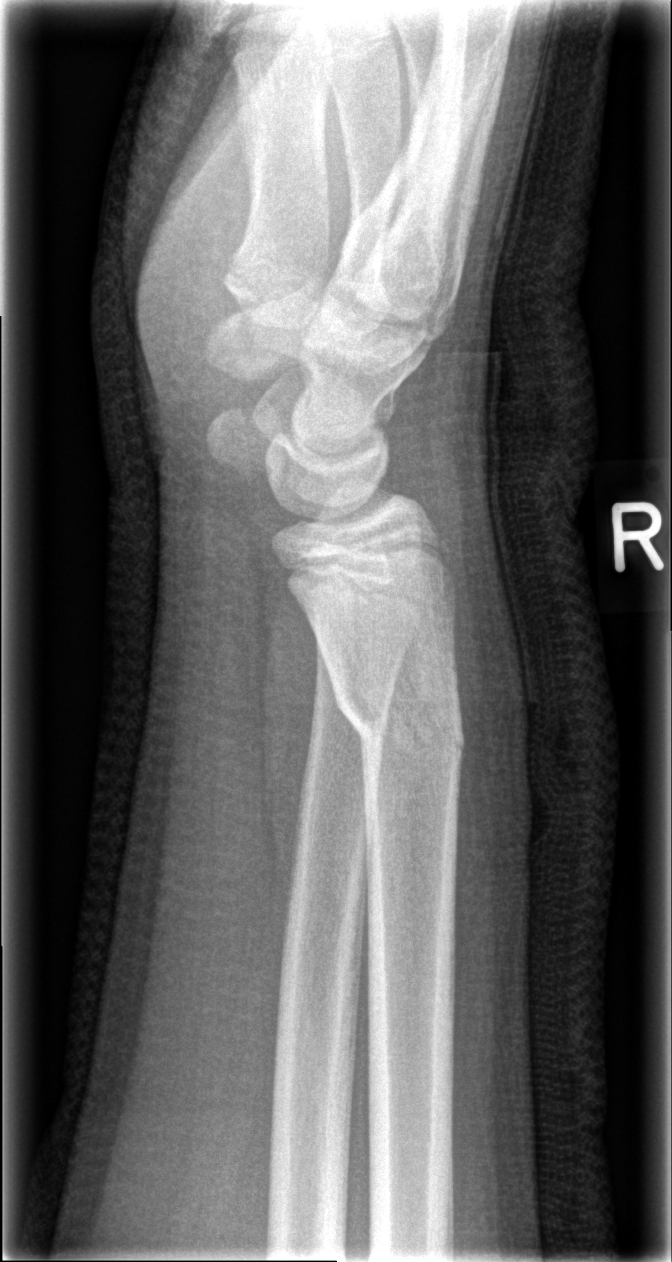 Lateral · R wrist plain film · age 14.5 y, boy · subsequent exam · cast in situ:
Fx = bbox(335, 674, 472, 764)
AO classification = 23r-M/3.1; 23u-E/7